Lat view, right wrist X-ray, 13.3y F. 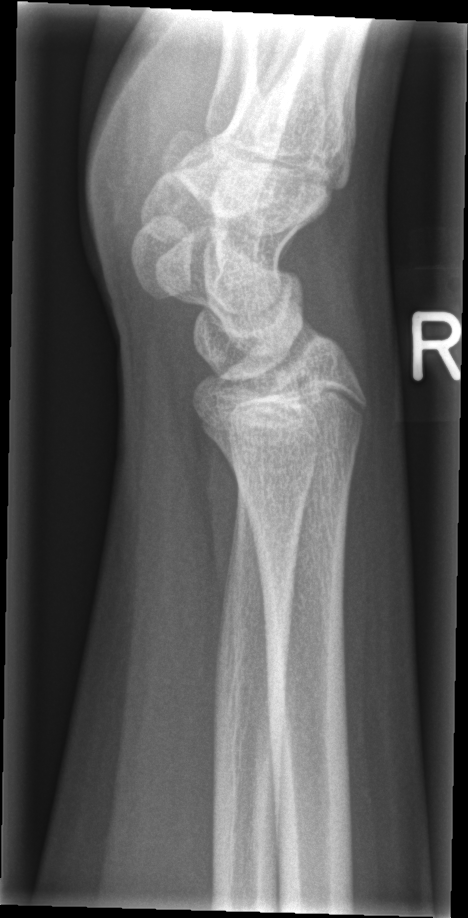
fracture: none labeled